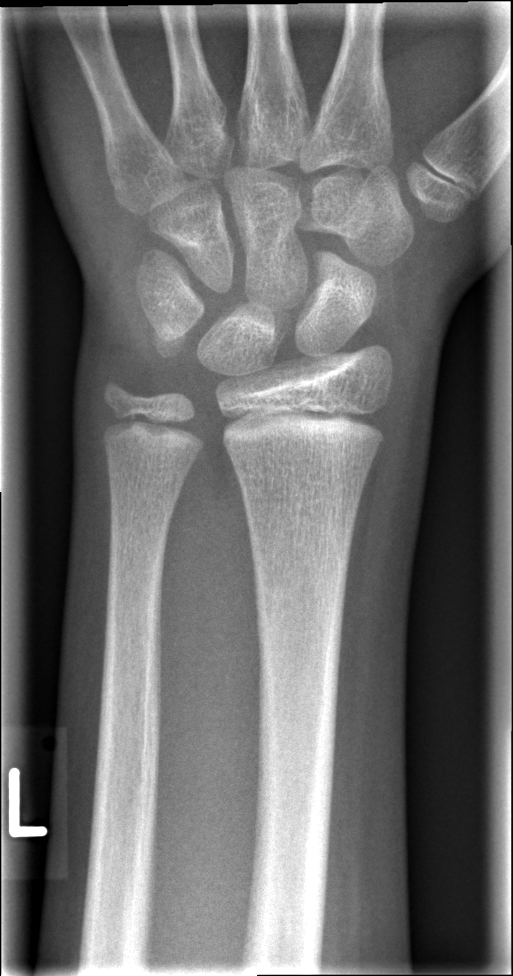
Frontal projection, left plain radiograph of the wrist, pediatric patient (girl, age 8.7).
  fracture: none labeled